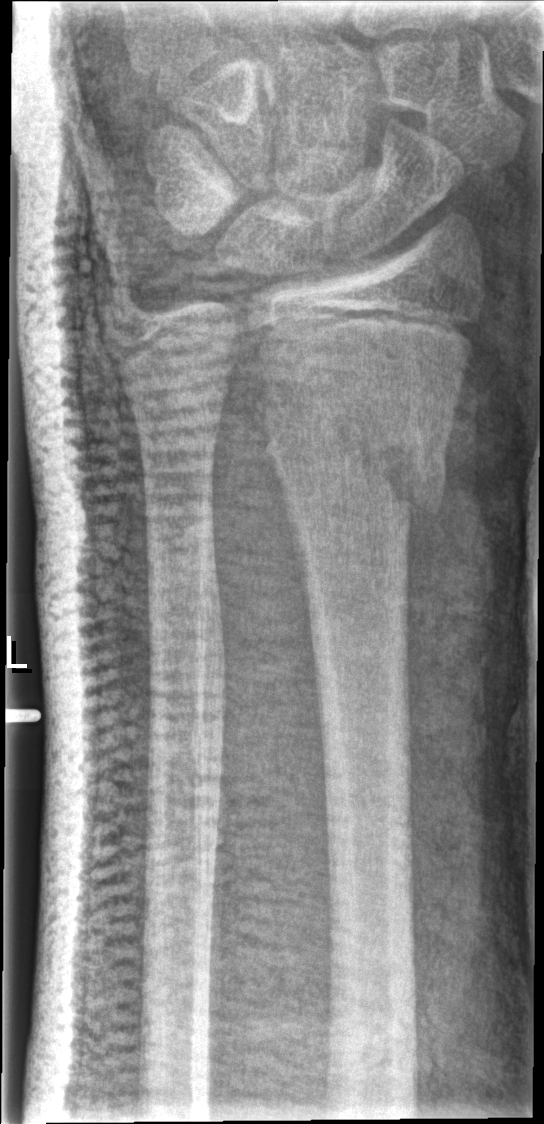 Left wrist plain film · AP projection · pediatric patient (male, age 14.3) · imaged through cast.
(coordinates are [x1, y1, x2, y2] in image pixels)
AO code = 23-M/3.1; 23u-E/7
Fx = (left=256, top=368, right=448, bottom=540)